Lateral, L wrist radiograph, pediatric patient (boy, age 10.6), 678 x 1472 px —
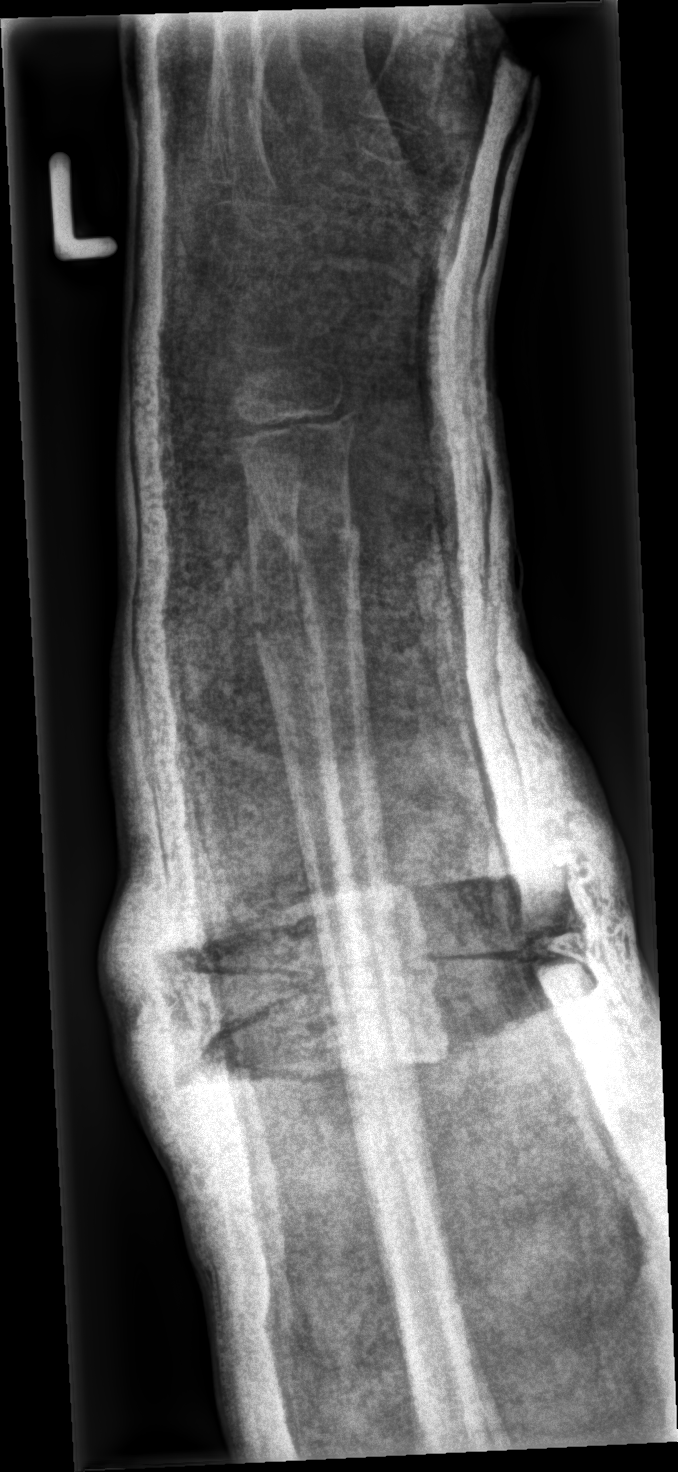

Fx: (266, 501, 367, 571); (245, 595, 325, 654).